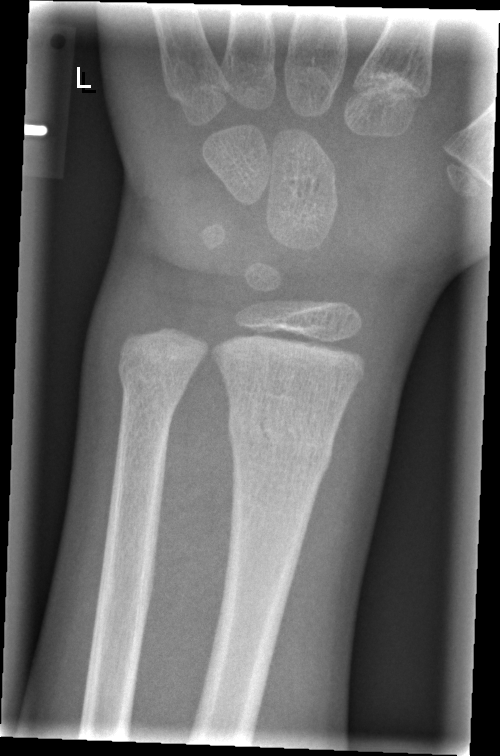

AP projection; Lt wrist XR; Siemens; 500x756 —
* Bounding boxes in image-pixel xyxy.
* Two Fx at [224, 391, 338, 489]; [114, 350, 195, 420].
* AO/OTA classification: 23-M/2.1.